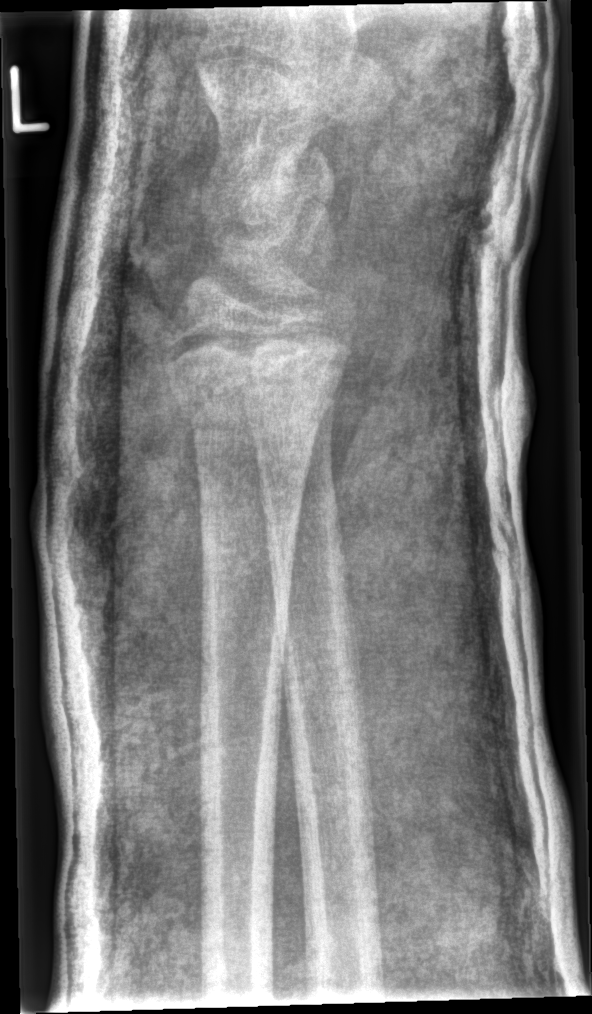 Left plain radiograph of the wrist | lat | pediatric patient (male, age 13.5).
FINDINGS — AO code 23r-M/3.1; 23u-E/7. Fx identified at bbox(173, 370, 338, 447).